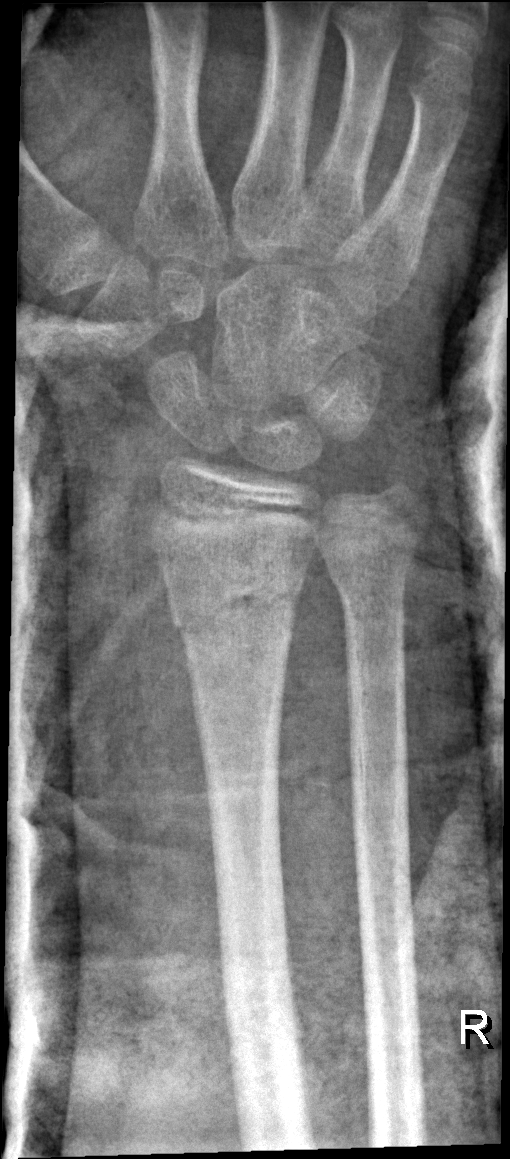
Frontal; Rt wrist radiograph; age 8 y, girl; subsequent exam; Siemens; image 73.4 mm wide:
Fracture classified AO/OTA 23r-M/3.1; 23u-M/2.1.
Two Fx at [164, 549, 306, 656] [323, 541, 416, 603].